Left wrist radiograph · posteroanterior · acquired on Siemens 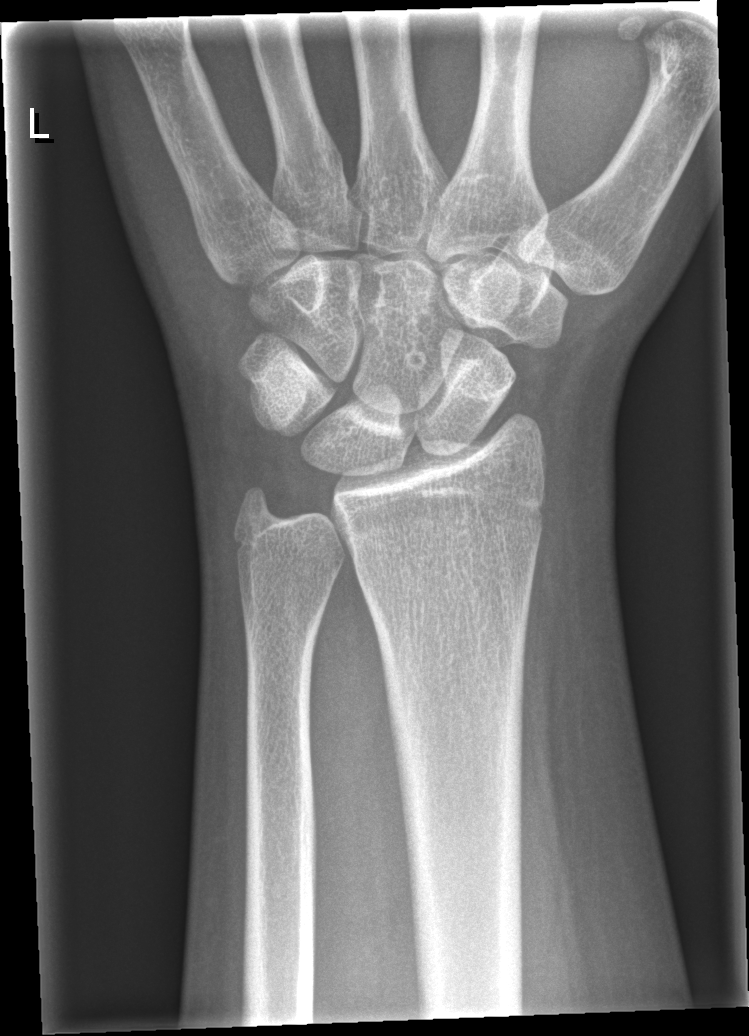

Bone fracture: none labeled